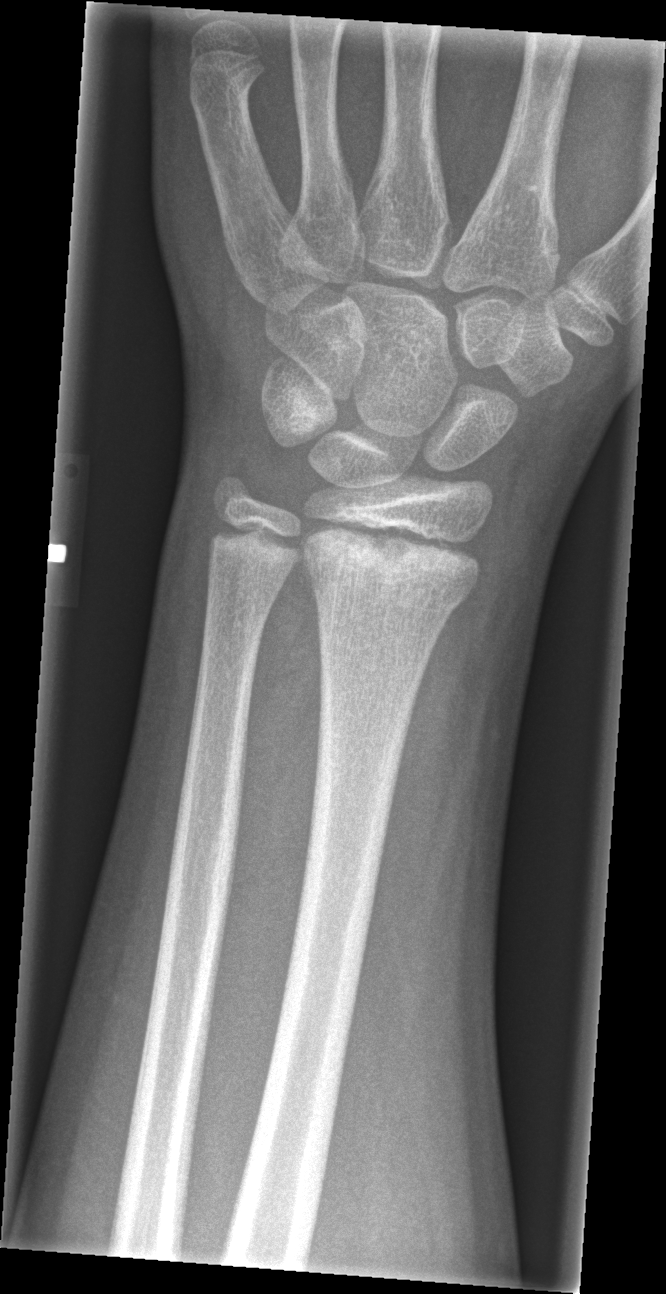
Left wrist X-ray | AP projection | 11.1y M | initial study | image 95.9 mm wide | image size 666x1294 —
(boxes as x1,y1,x2,y2 (top-left / bottom-right, pixel units))
Q: Is there a fracture?
A: Fracture identified at bbox(307, 560, 470, 644)